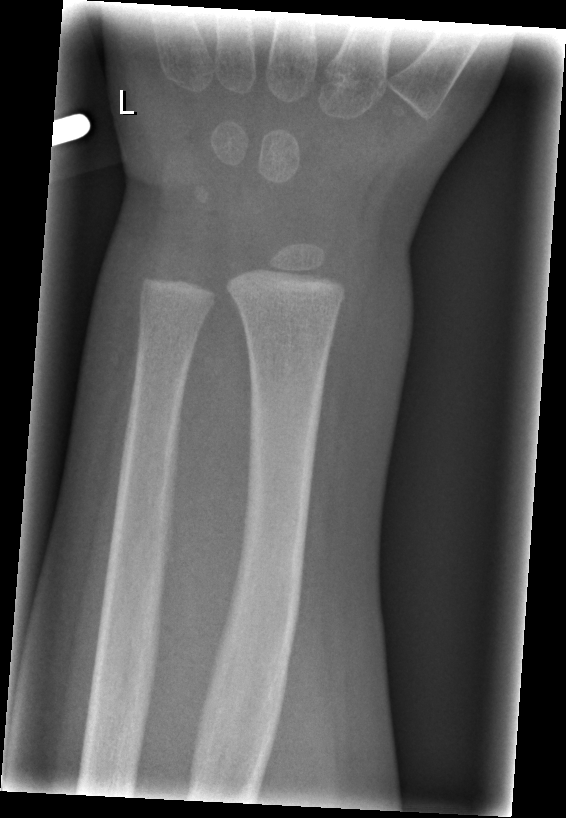 L pediatric wrist radiograph, posteroanterior projection, age 3.3 y, male, initial study, 566 x 818 px
Fx: none labeled